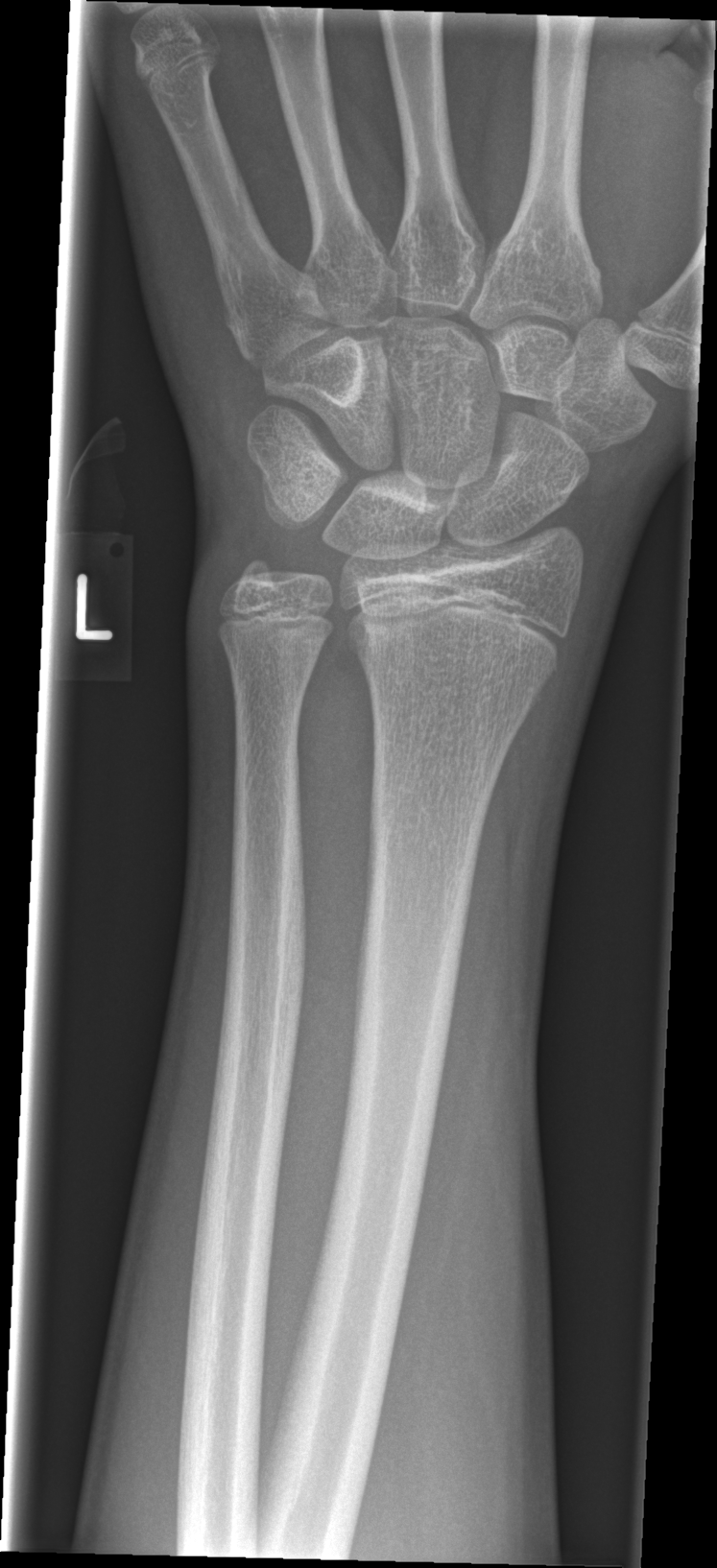
Lt wrist X-ray · frontal view · 717 by 1568 pixels
Q: Any fracture seen?
A: No Fx annotated